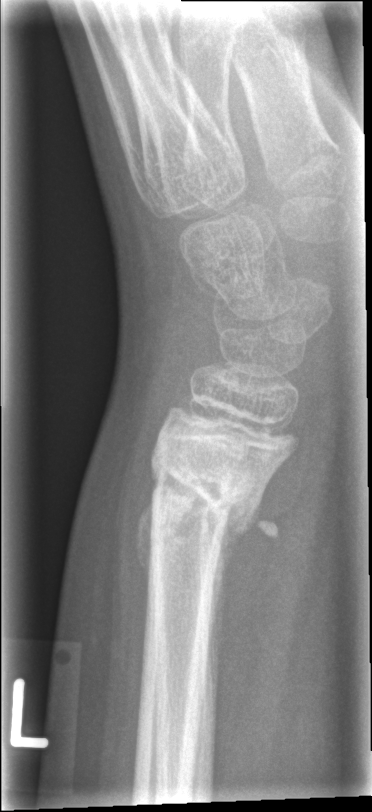 Lt pediatric wrist radiograph, lateral projection, pediatric patient (male, age 8.8):
AO classification = 23-M/3.1
osteopenia = present
Fx = [x1=139, y1=449, x2=282, y2=570]
periosteal new bone = 2 @ [x1=209, y1=493, x2=262, y2=627] [x1=135, y1=502, x2=154, y2=588]